Lateral projection, right wrist XR, age 14.2 y, male

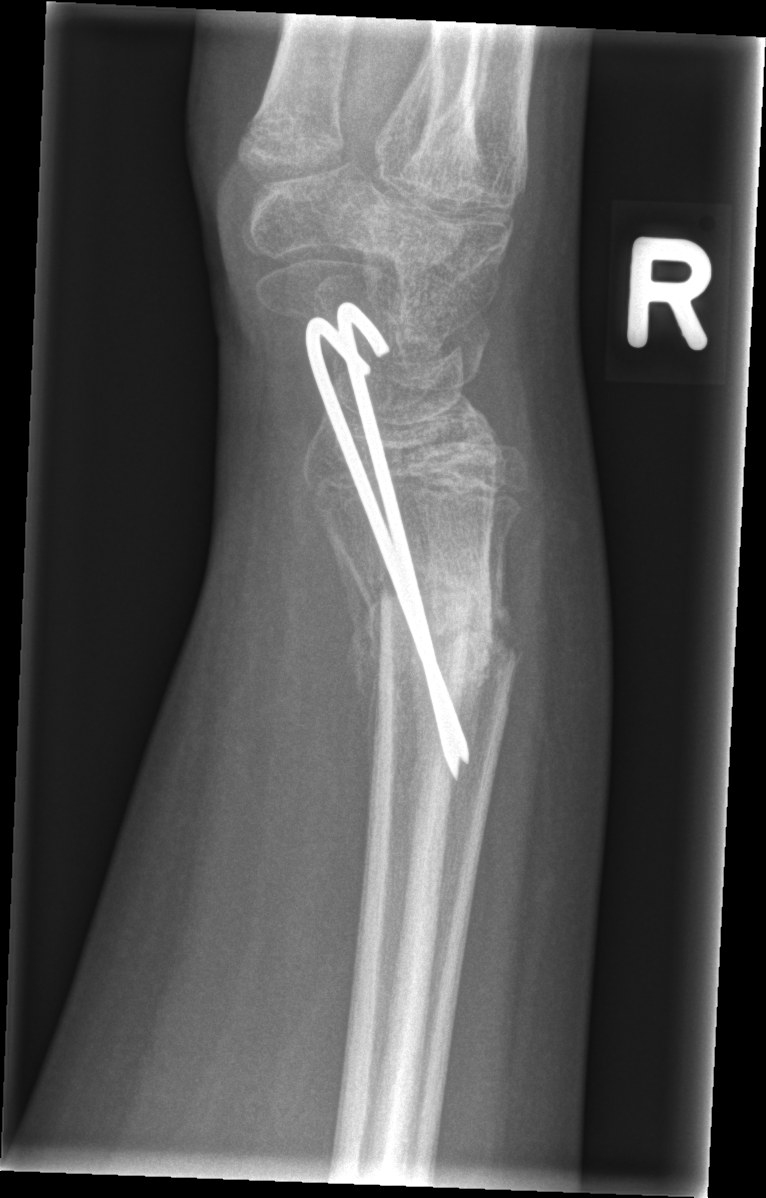
Coordinates are [x1, y1, x2, y2] in image pixels.
Metallic implant: (left=299, top=298, right=472, bottom=782).
Fracture: (left=342, top=556, right=523, bottom=717).
One periosteal reaction at (left=329, top=526, right=385, bottom=792).